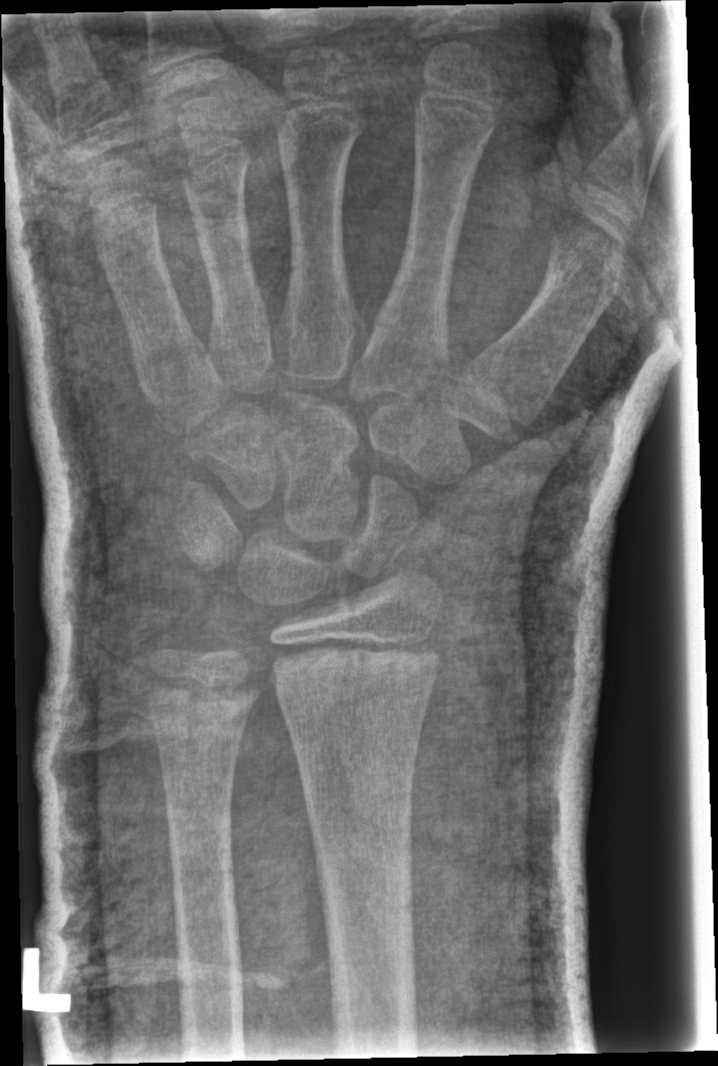

PA view · Lt wrist plain film · in cast:
fracture: present but not clearly seen in this view